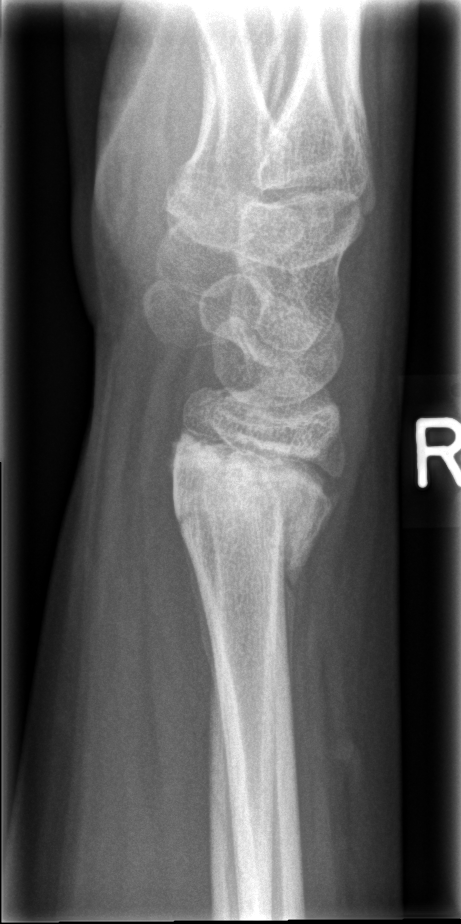

Lateral, right wrist plain film, 13.2y M, acquired on Siemens —
# bounding boxes in image-pixel xyxy
osteopenia: present
ao: 23r-M/3.1; 23u-E/7
fracture: 166 417 340 577
periostealreaction: 179 533 224 708
  280 566 305 708